R pediatric wrist radiograph; lat; 15.2-year-old female; acquired on Siemens
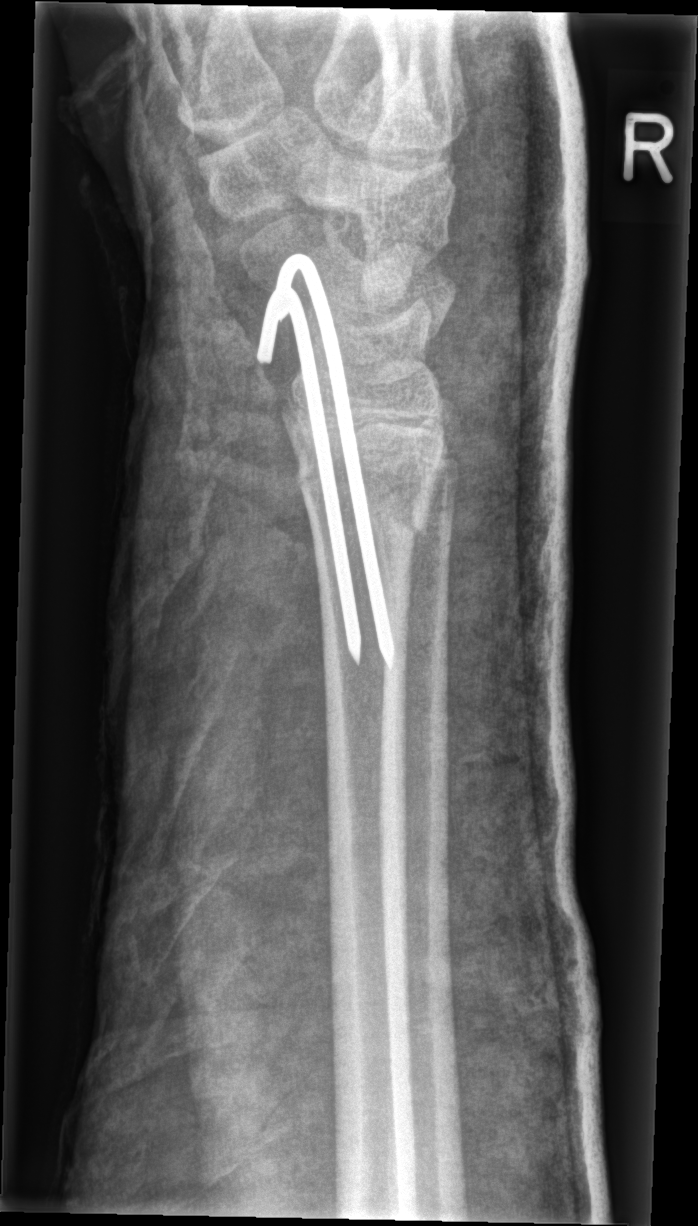 AO code 23r-M/3.1; 22u-D/1.1; 23u-E/7.
One metal at (left=253, top=246, right=399, bottom=674).
One bone fracture at (left=291, top=454, right=433, bottom=556).